Lat view; Lt plain radiograph of the wrist; follow-up:
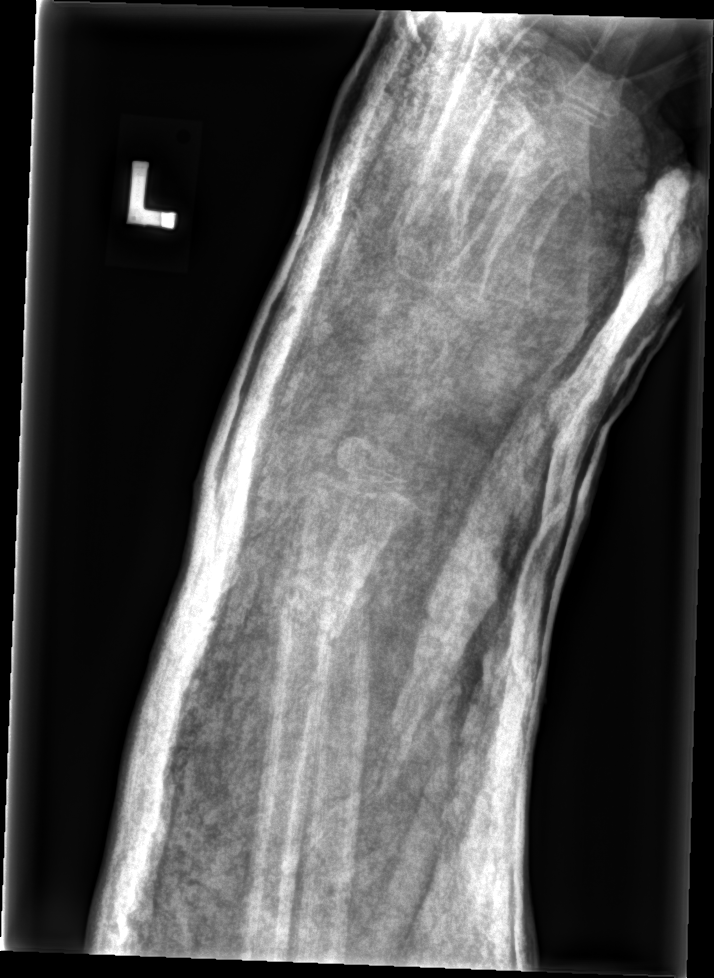 {"_coords": "bounding boxes in image-pixel xyxy", "ao": "23-M/3.1", "fracture": "1 @ 272,580,350,647"}